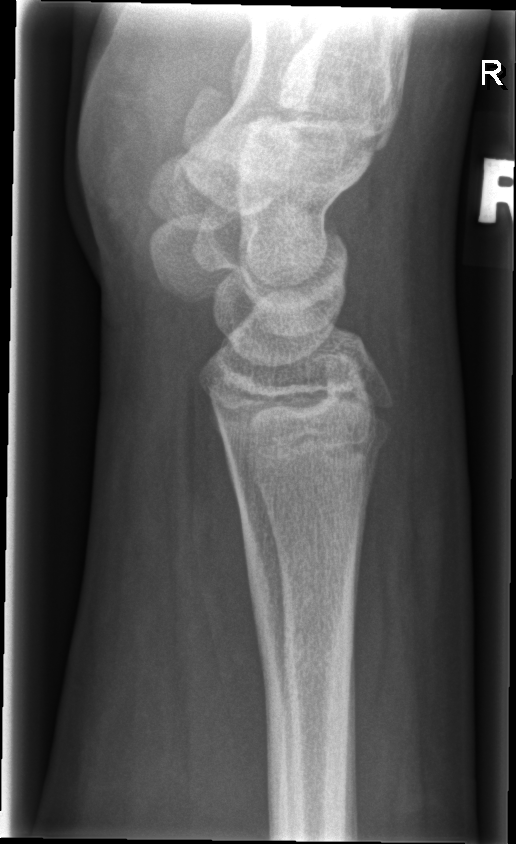
Right wrist plain film · lat view · pediatric patient (male, age 16.2) —
Findings: (boxes as x1,y1,x2,y2 (top-left / bottom-right, pixel units)) One Fx at <219,420>-<399,489>. AO/OTA classification: 23r-M/2.1.